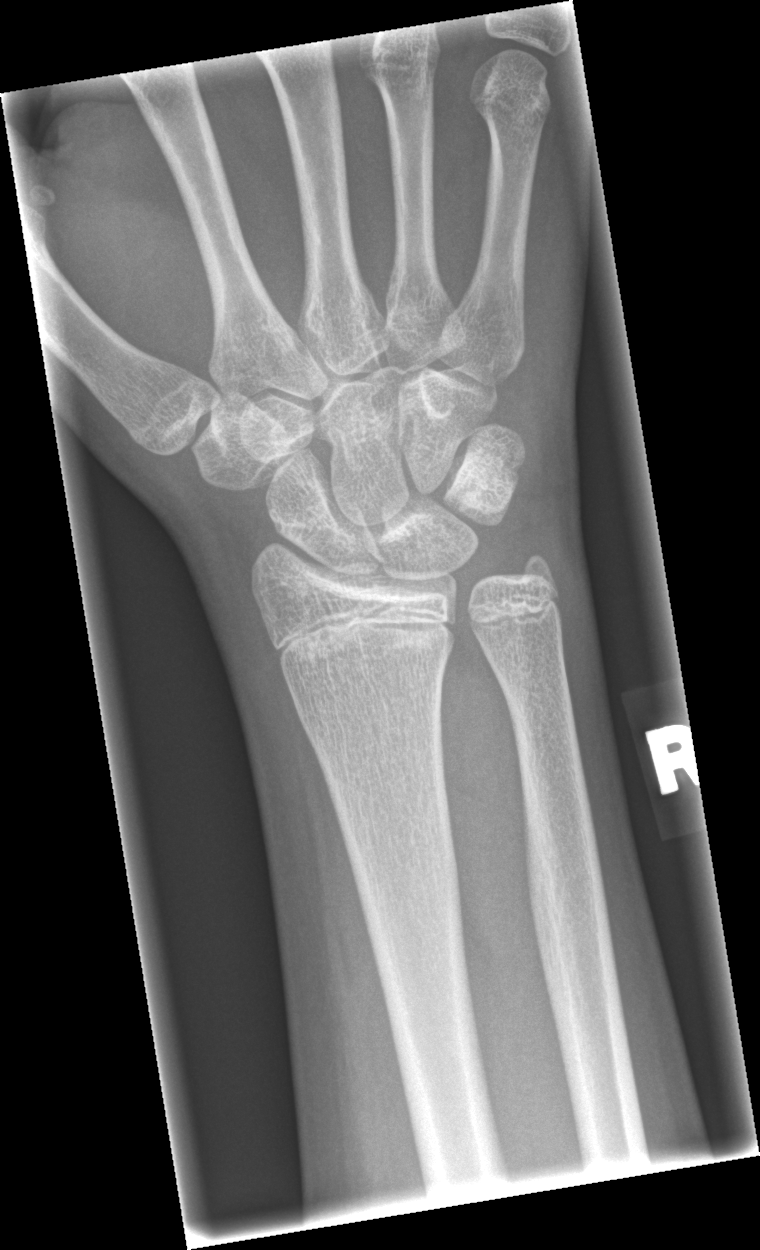

Right wrist XR | frontal view:
Fx: none.